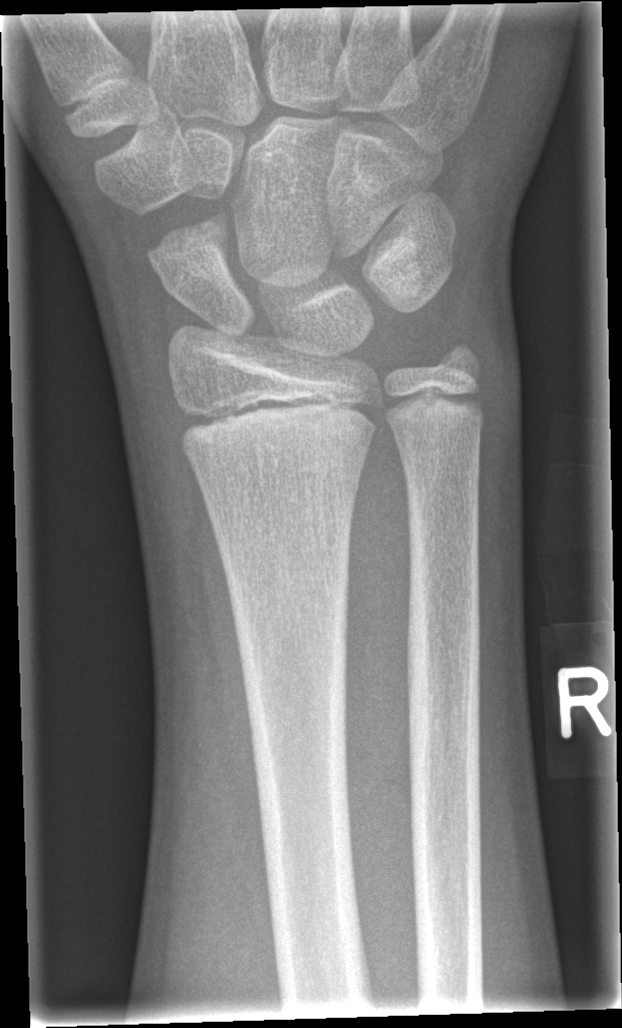 Frontal view; Rt wrist XR; initial study; 89.6 mm image width —
One bone anomaly at <136,212>-<249,289>. No fracture annotation.